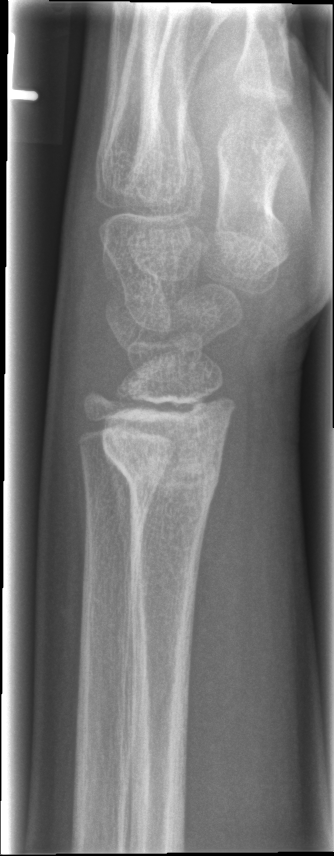
Lateral view; left wrist X-ray
One bone fracture at bbox(100, 428, 228, 502). Fracture classified AO/OTA 23r-M/2.1. Periosteal thickening identified at bbox(103, 448, 136, 620).